Lateral view; right wrist XR; 4.6-year-old male 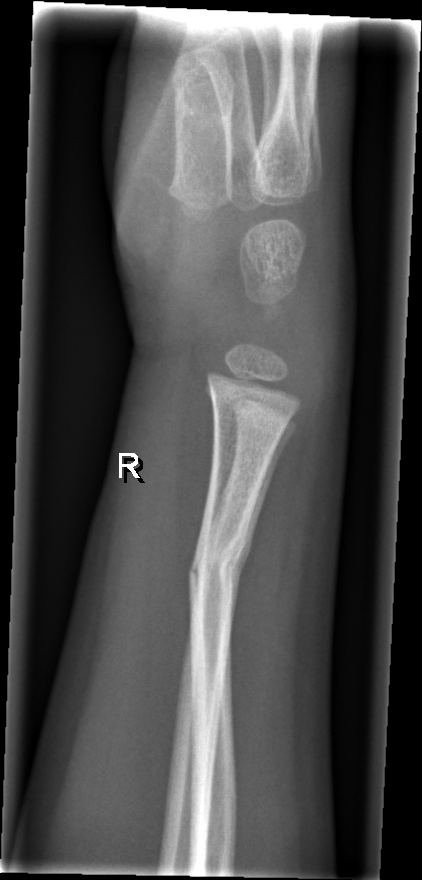

Boxes as x1,y1,x2,y2 (top-left / bottom-right, pixel units).
One Fx at 185 544 250 594.